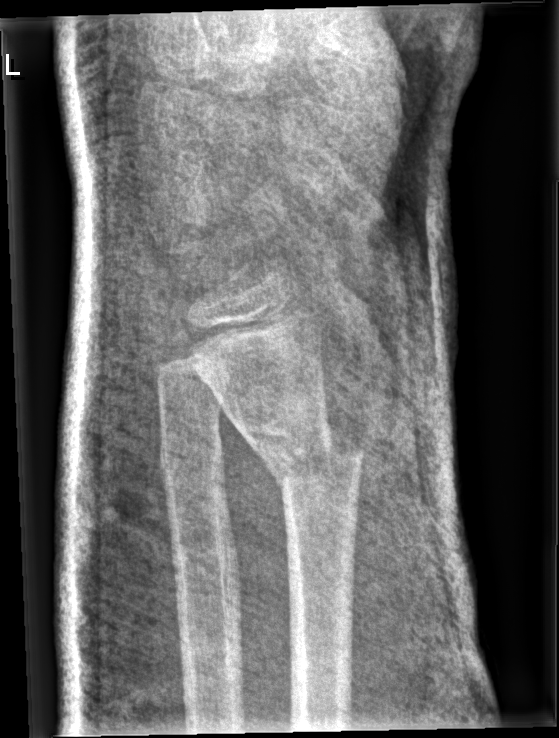
Lat · Lt plain radiograph of the wrist · pediatric patient (female, age 6.5) —
- Two Fx at 267,434,368,497 | 153,413,227,488.
- Fracture classified AO/OTA 23r-M/3.1; 23u-M/2.1.